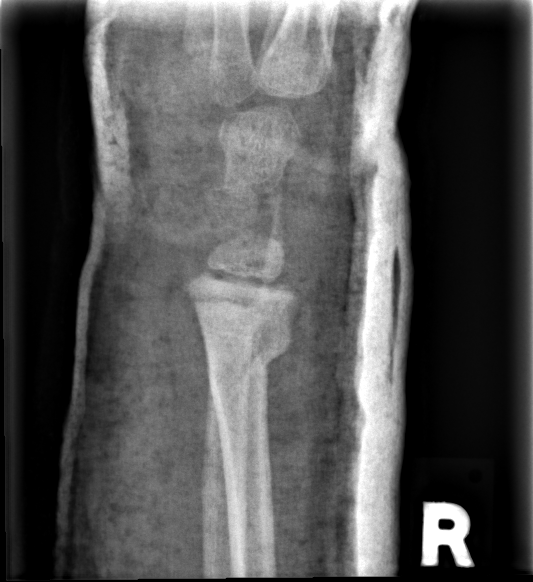 Lat projection; right pediatric wrist radiograph; image 76.8 mm wide:
Coordinates are [x1, y1, x2, y2] in image pixels.
Fracture identified at 202 321 298 396.
AO code 23r-M/3.1; 23u-M/2.1.